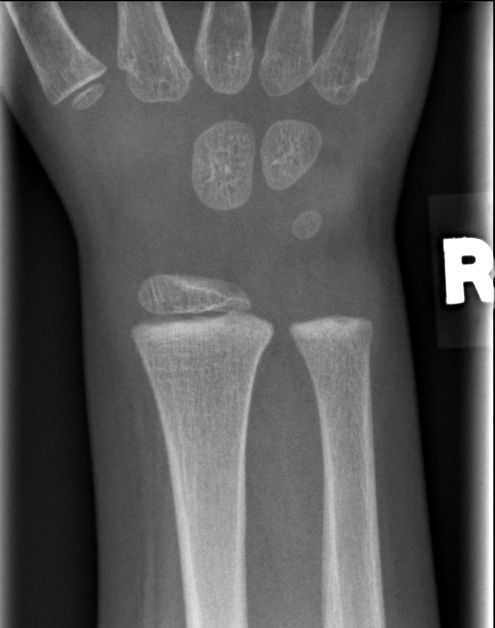 PA/AP; right wrist radiograph; male, 4.8 yo.
Findings: No fracture labeled.